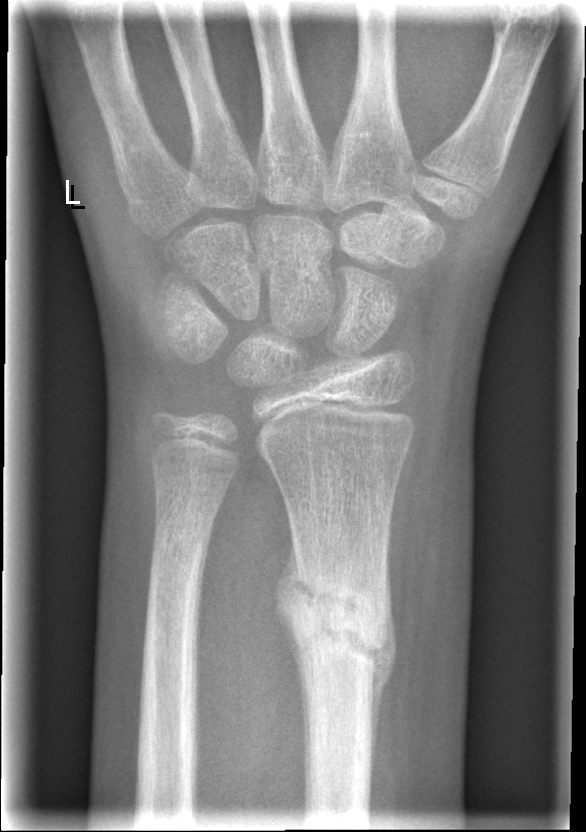
Lt plain radiograph of the wrist; PA/AP view; pediatric patient (male, age 11.2).
* Periosteal new bone identified at 273,533,310,792; 369,528,400,782.
* Osteopenic.
* Bone fracture — 286,554,391,685.